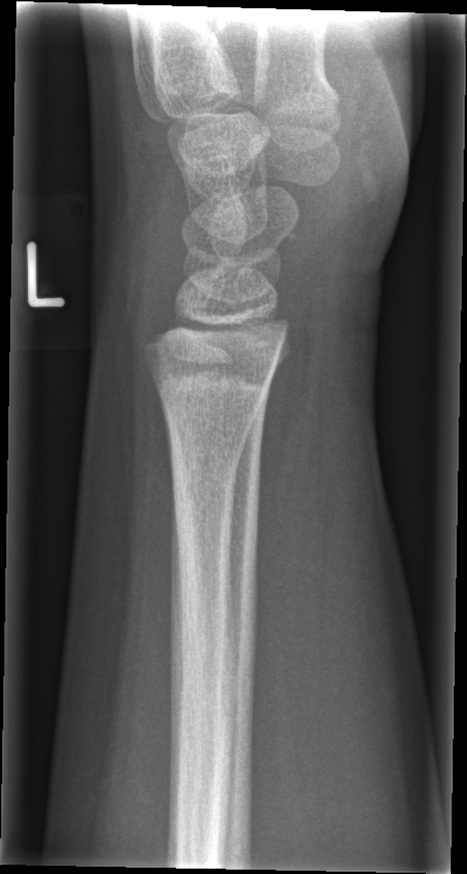

Lat, L wrist X-ray, 9.9y M:
{"fracture": "none labeled"}